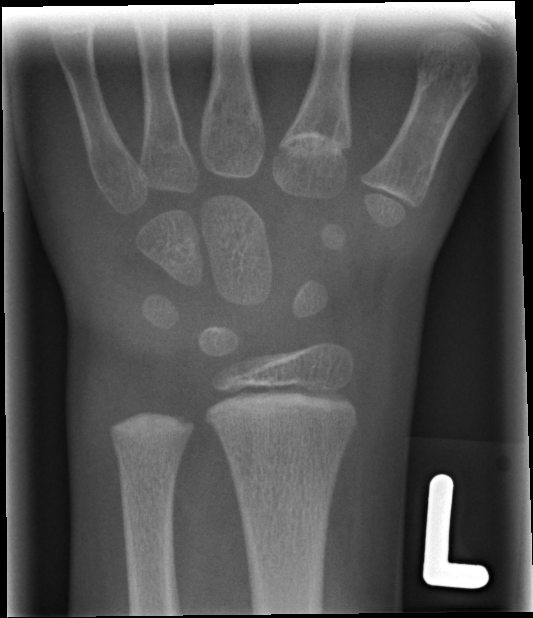
Lt wrist XR; PA view; age 6.6 y, boy; equivocal findings —
Fracture: none labeled.